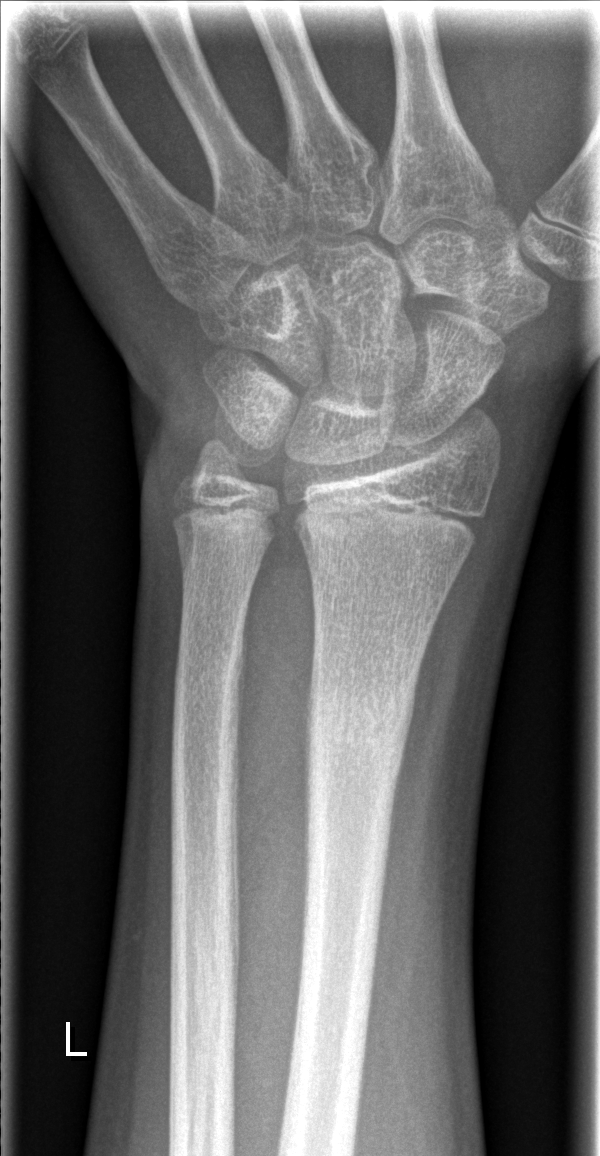
PA/AP view | L pediatric wrist radiograph | 15.2y M.
Bone fracture: [x1=302, y1=665, x2=416, y2=797] [x1=167, y1=646, x2=250, y2=733]